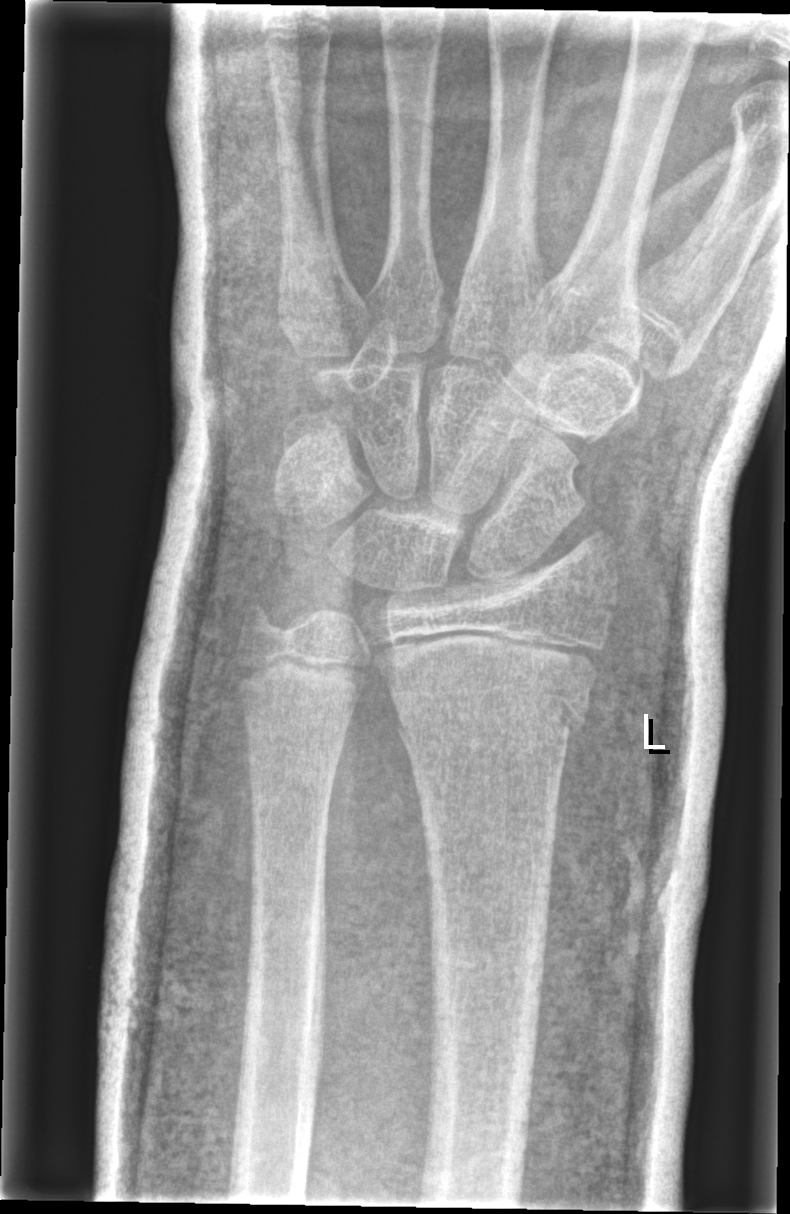 AP, L pediatric wrist radiograph, follow-up study —
(coordinates are [x1, y1, x2, y2] in image pixels)
Q: AO code?
A: Fracture classified AO/OTA 23r-M/3.1
Q: Any fracture seen?
A: Fx: [x1=397, y1=669, x2=589, y2=758]